Left wrist radiograph, frontal view
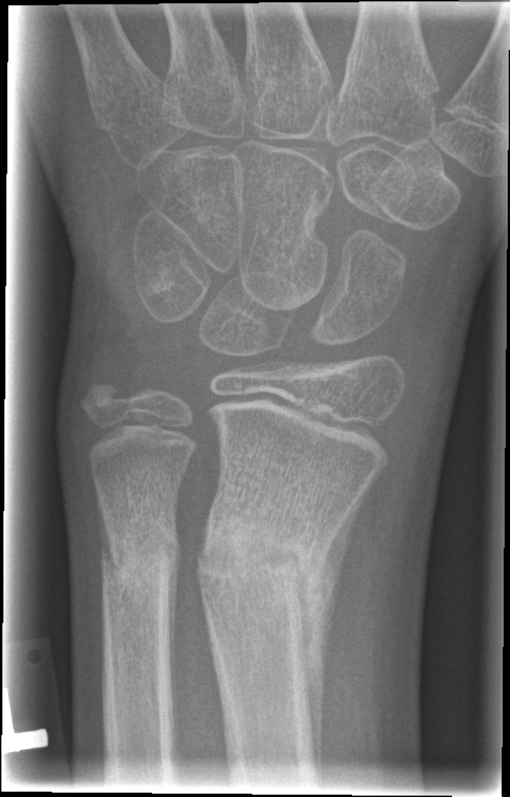
Findings: AO/OTA classification: 23r-M/3.1; 23u-M/2.1; 23u-E/7. Periosteal new bone identified at [x1=298, y1=485, x2=372, y2=787] [x1=164, y1=535, x2=182, y2=767] [x1=93, y1=470, x2=114, y2=583]. Fracture: [x1=193, y1=508, x2=333, y2=620], [x1=96, y1=508, x2=182, y2=580], [x1=76, y1=370, x2=129, y2=425].